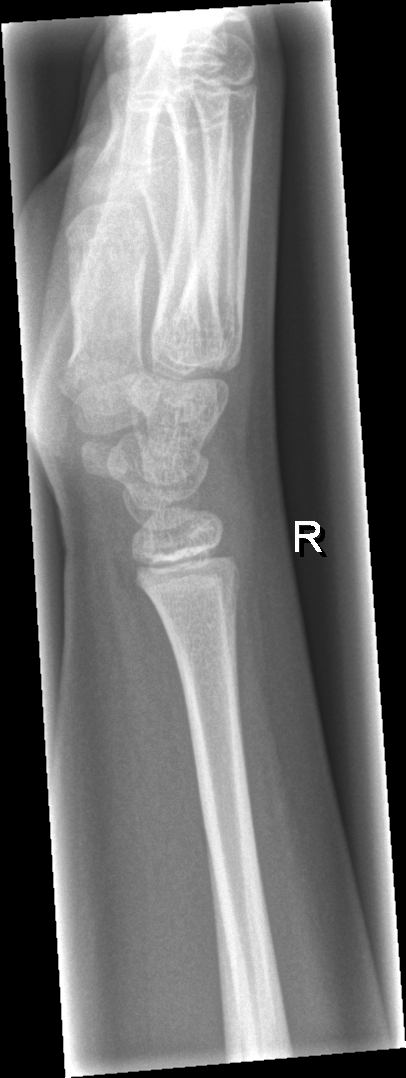 Lateral view; right wrist radiograph; age 8.1 y, girl; 58.5 mm image width —
Fx: none labeled